Left wrist radiograph | lateral | 16.3-year-old male.
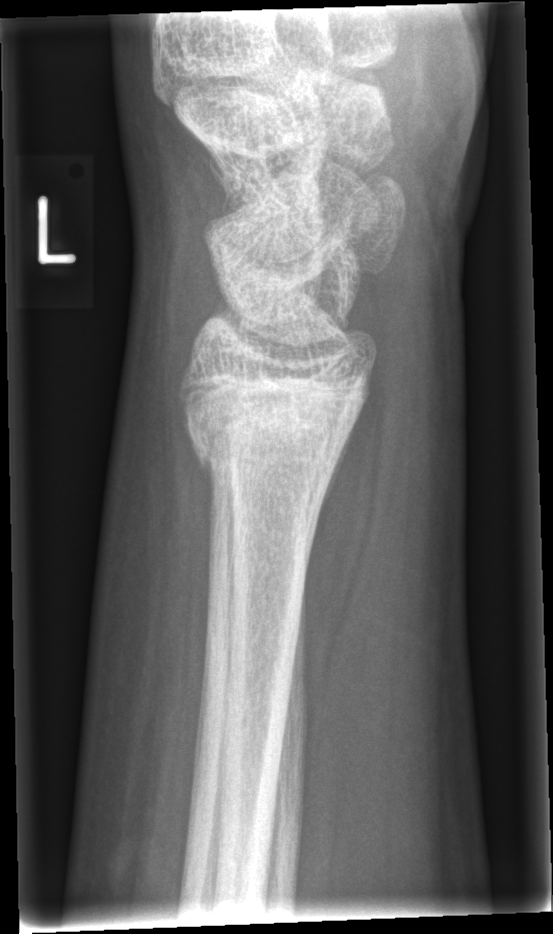
Osteopenia. One periosteal new bone at bbox(314, 409, 363, 531). AO code 23r-M/2.1; 23u-E/7. One Fx at bbox(181, 398, 358, 480).